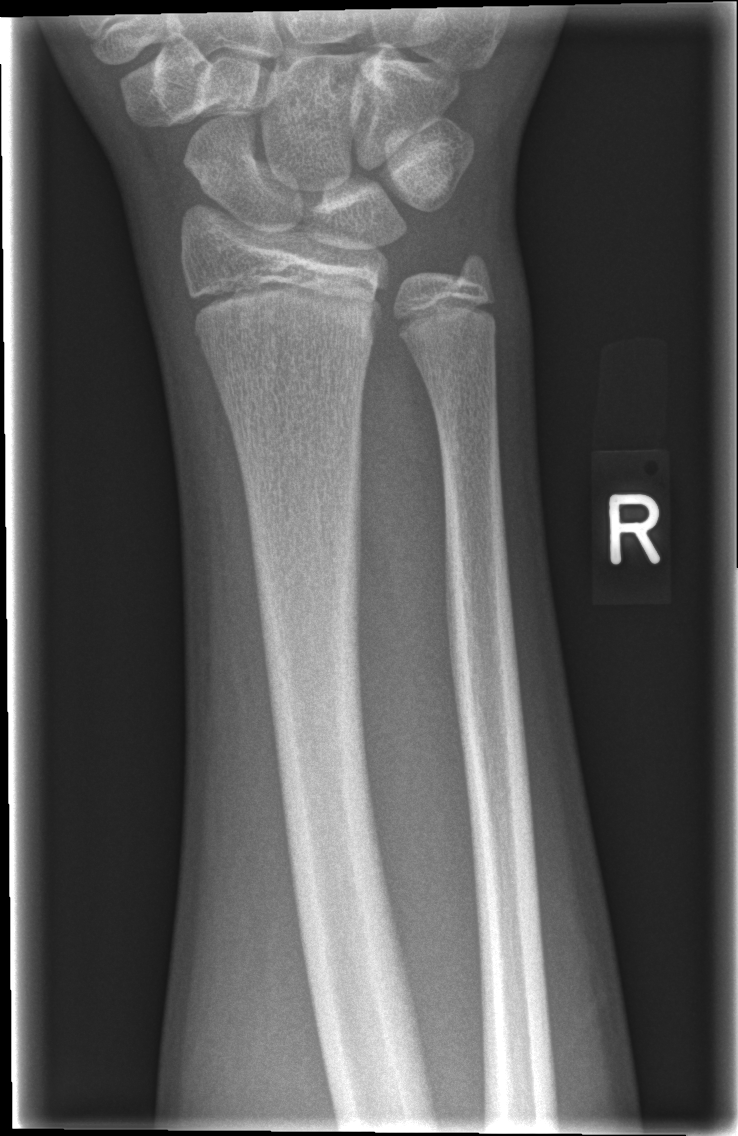
PA, Rt wrist radiograph, 11.9y F, initial study, acquired on Siemens
{"fracture": "none labeled"}